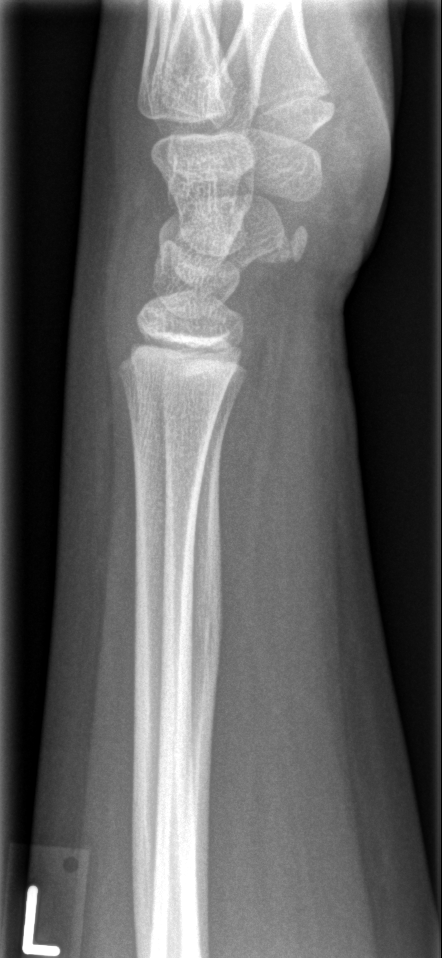
Left wrist XR · lat · pediatric patient (girl, age 8.1) · detector: Siemens · image size 442x958
Q: Fracture present?
A: Fracture: none labeled